L wrist XR; lat view; 10.2-year-old male.
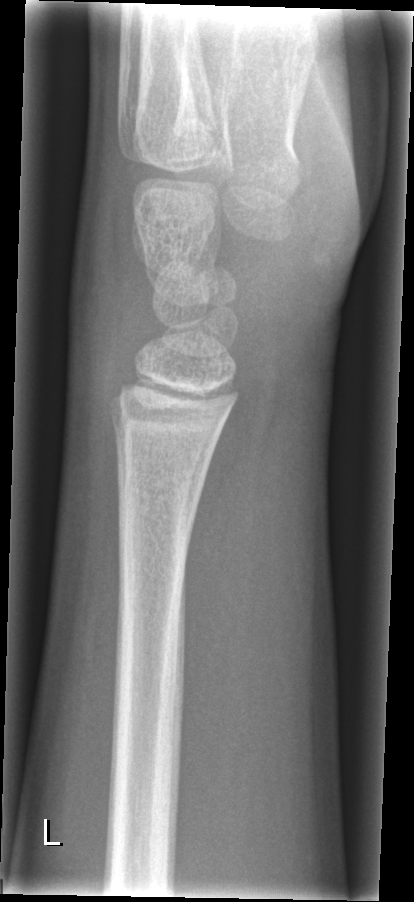

No fracture bounding box.